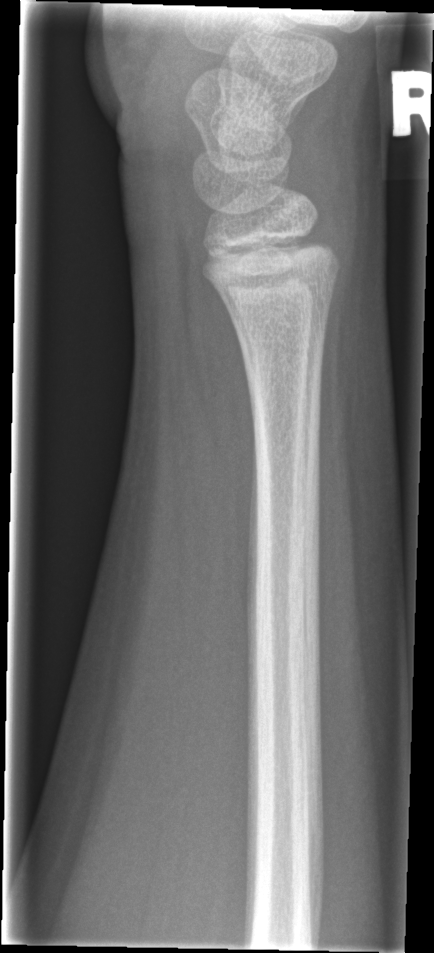 Right wrist plain film | lat | 434 by 953 pixels:
{
  "fracture": "none labeled"
}